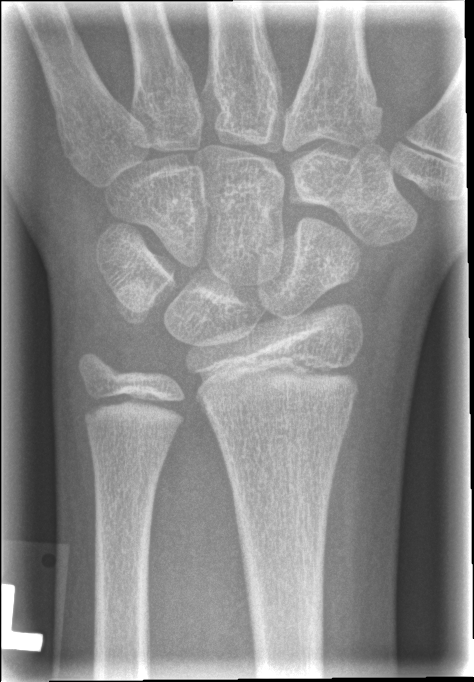

PA, L plain radiograph of the wrist, 11.1y F —
fracture: none labeled